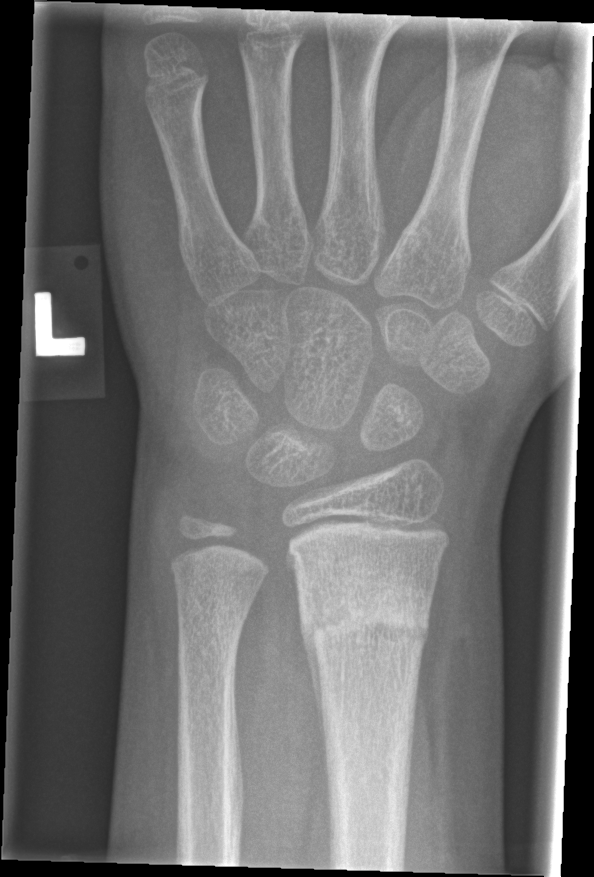
Left wrist radiograph; posteroanterior view; subsequent exam; Siemens; image width 85.5 mm; 594x877 —
(bounding boxes in image-pixel xyxy)
Osteopenia: present
Fracture: 1 @ <297,574>-<436,665>
Periosteal reaction: 1 @ <299,607>-<328,789>